Lt wrist plain film; AP; index exam. 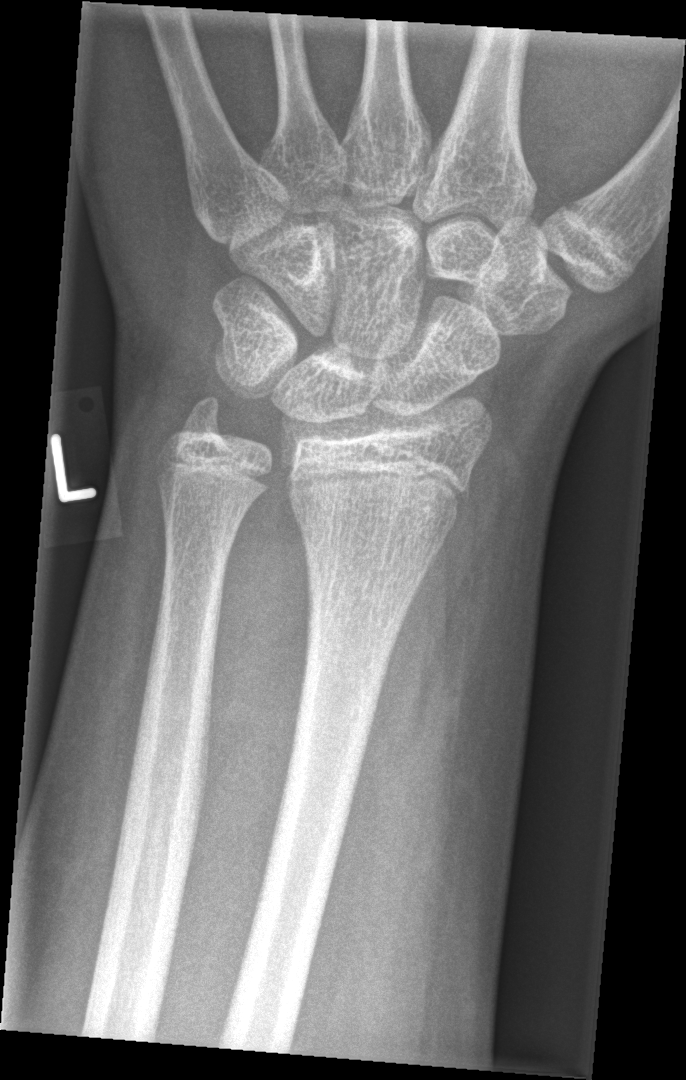
FINDINGS: No fracture bounding box.